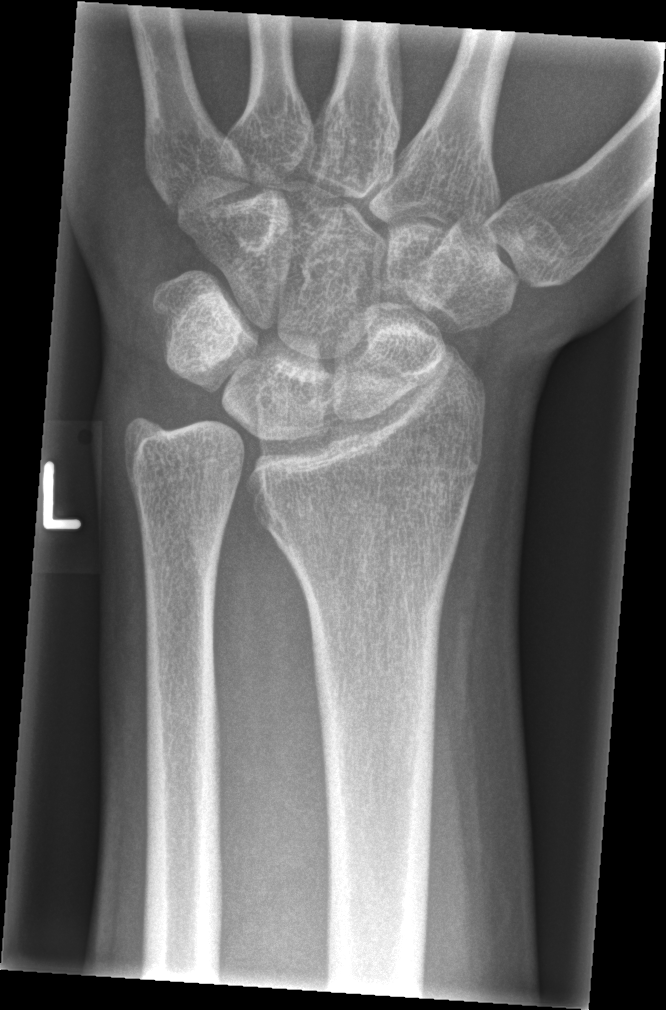 Frontal · L plain radiograph of the wrist · 18.4y M · index exam:
Q: Any bone anomaly?
A: Bone variant: 115,375,324,614
Q: Locate any fractures.
A: No fracture labeled